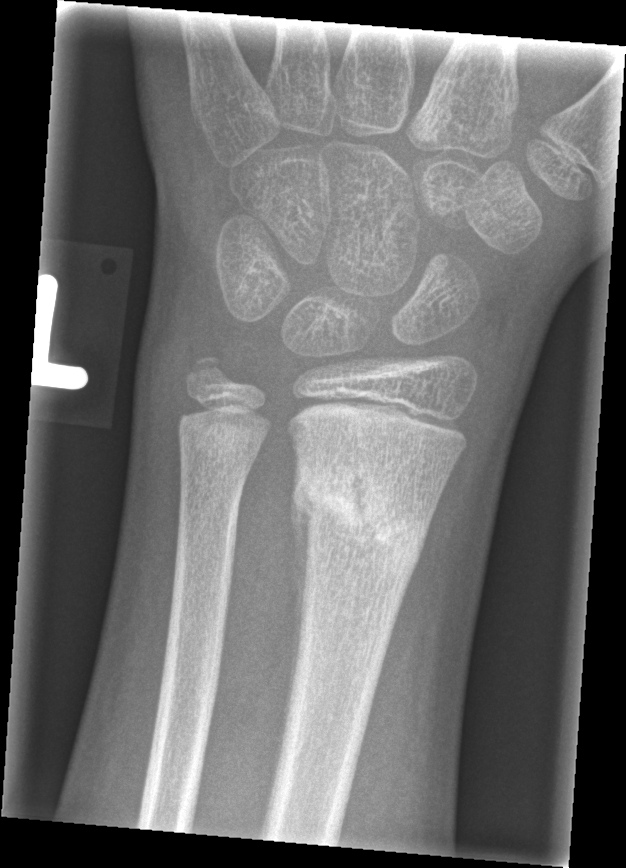

Frontal view | left pediatric wrist radiograph | detector: Siemens —
One periosteal new bone at [x1=279, y1=499, x2=314, y2=756].
Two bone fractures at [x1=291, y1=465, x2=431, y2=583]; [x1=178, y1=347, x2=235, y2=400].
Fracture classified AO/OTA 23r-M/2.1; 23u-E/7.